Rt pediatric wrist radiograph; AP; 11.2y M; Siemens; image 80.1 mm wide 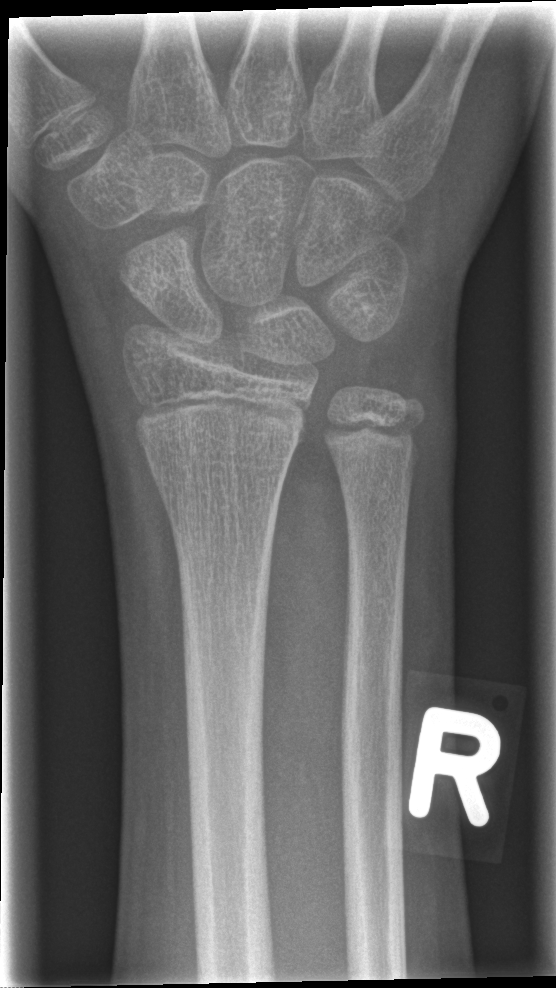

• No fracture bounding box.